Posteroanterior view, right wrist XR, image size 562x1306:

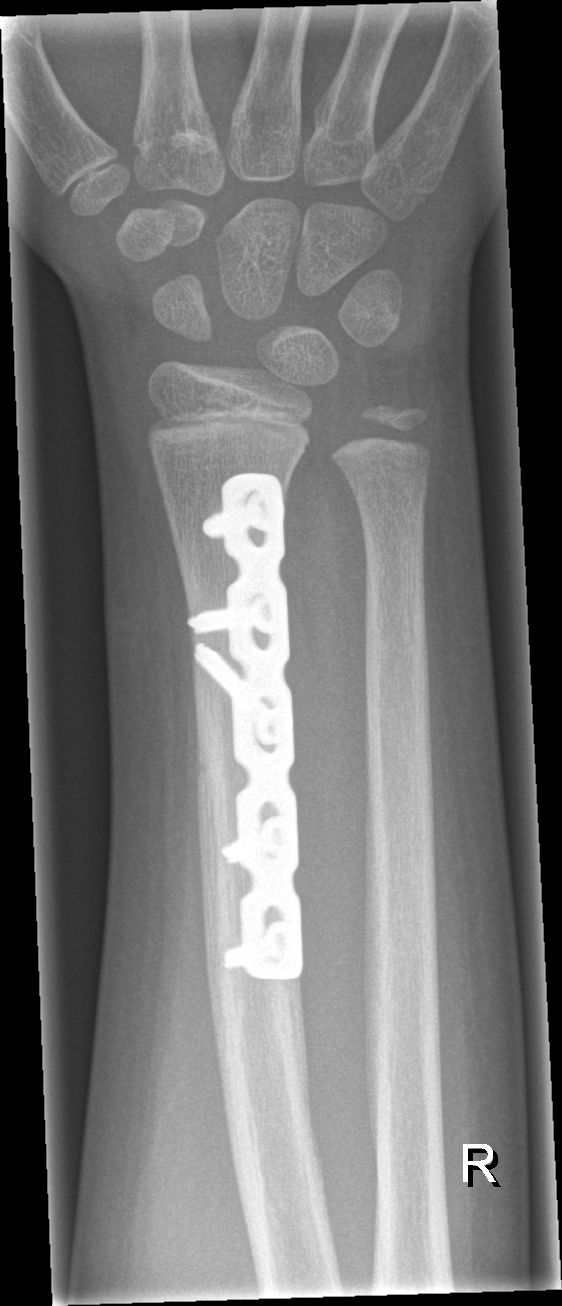 • Coordinates are [x1, y1, x2, y2] in image pixels.
• Metal: (left=185, top=470, right=304, bottom=982).
• Fx present but not clearly seen in this view.
• AO code 23r-M/3.1; 23u-M/2.1.